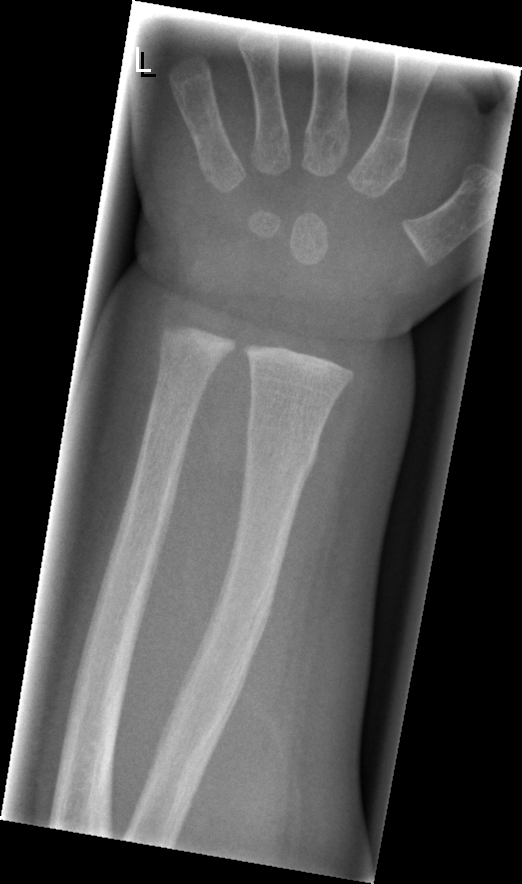
Lt wrist plain film | PA/AP projection | boy, 1.3 yo:
{
  "_coords": "pixel coordinates, top-left origin, xyxy",
  "fracture": "bbox(243, 409, 322, 477)",
  "ao": "23r-M/2.1"
}